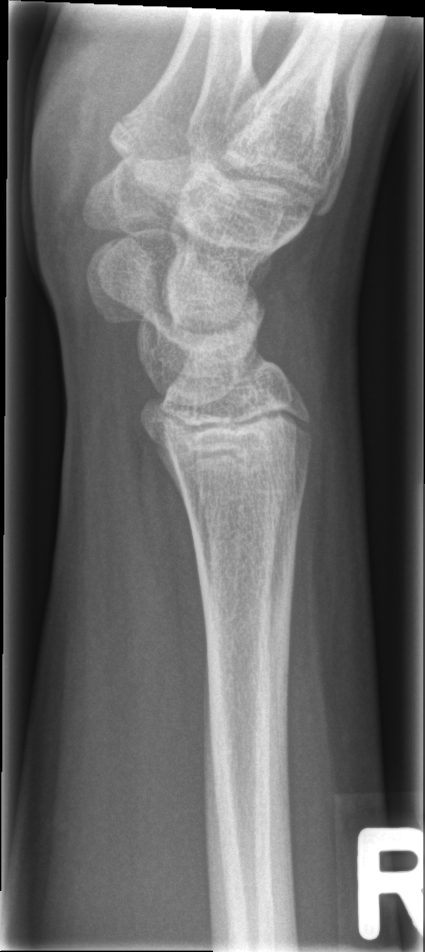
Rt plain radiograph of the wrist, lat, 13.8y F, subsequent exam, 425x952:
fracture: present but not clearly seen in this view
AO code: 23u-E/7